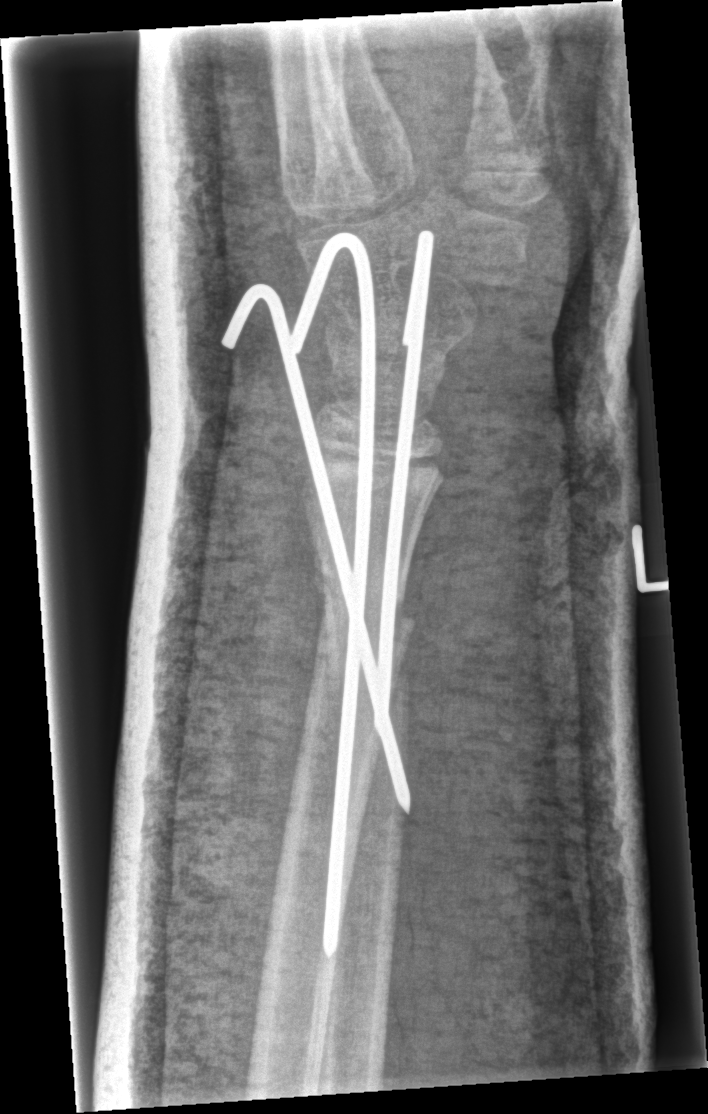 Lt wrist radiograph, lateral, boy, 11.1 yo:
Bounding boxes in image-pixel xyxy.
Fracture: bbox(315, 576, 419, 659).
Metallic hardware — bbox(218, 229, 430, 959).
Fracture classified AO/OTA 23-M/3.1.